PA; right wrist plain film; male, 0.5 yo; detector: Siemens:
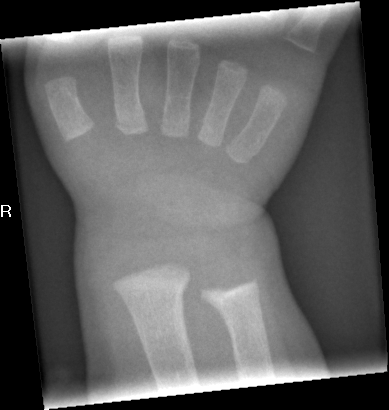
  fracture: none labeled